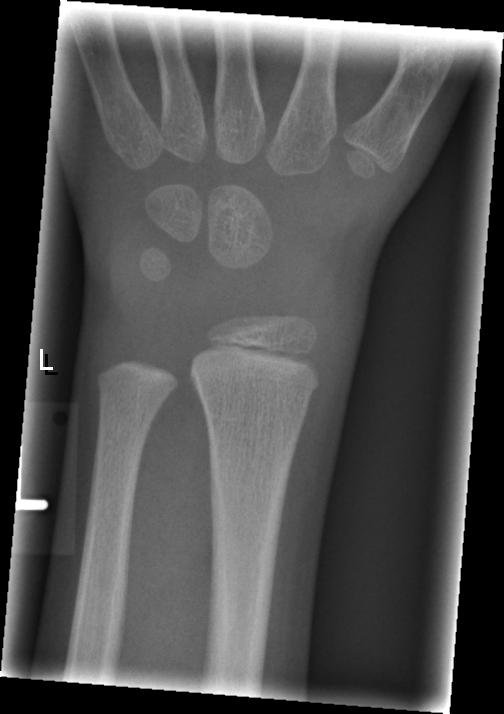

PA · Lt pediatric wrist radiograph · index exam
* No fracture annotation.